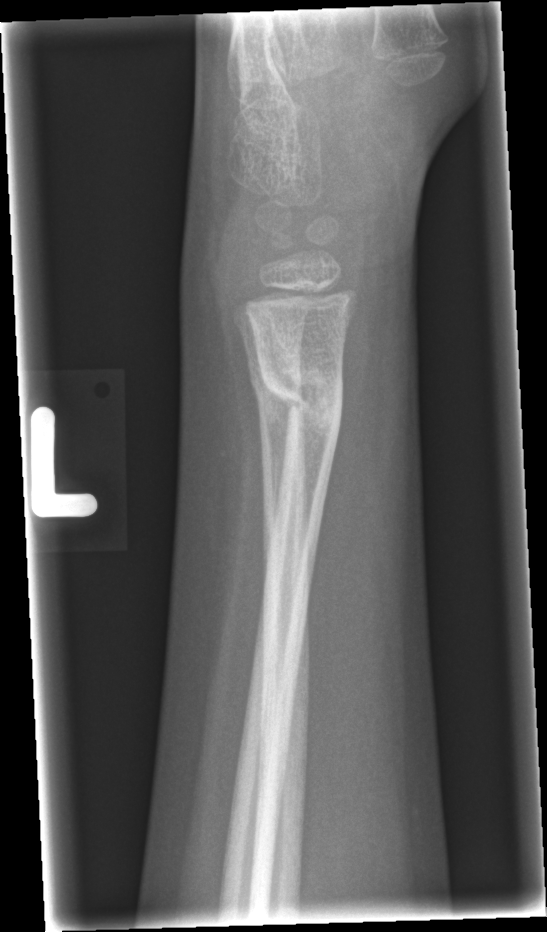
Lateral projection · left wrist plain radiograph of the wrist · 8y M
FINDINGS: AO/OTA classification: 23-M/3.1. Fx identified at 255,352,349,438. Periosteal new bone: 262,379,290,533. Decreased bone density (osteopenia).